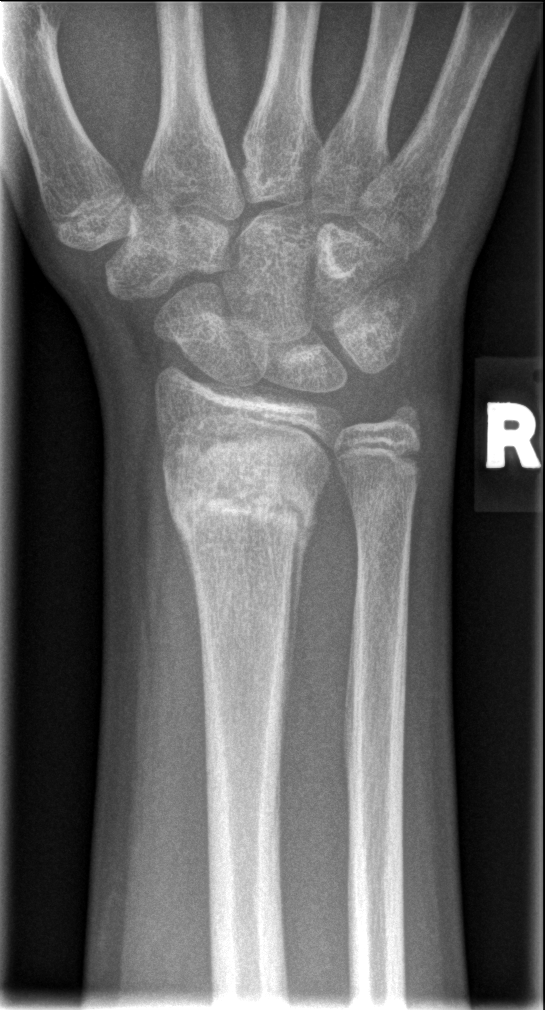

Rt pediatric wrist radiograph; frontal projection.
Periosteal thickening: [282, 497, 318, 747].
Fractures — [159, 433, 328, 549], [345, 466, 421, 529], [385, 392, 425, 435].